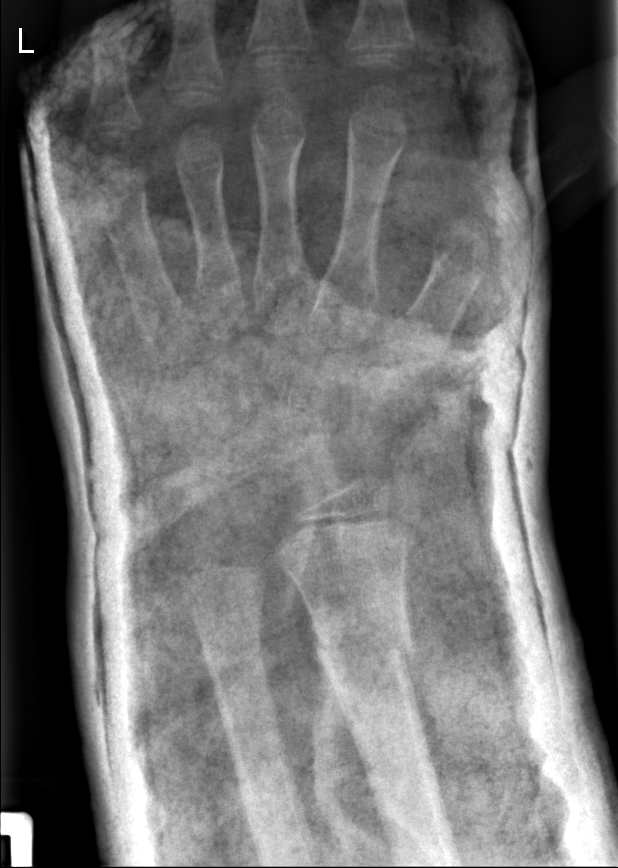 PA view; L plain radiograph of the wrist; boy, 5.2 yo
{"fracture": "306 613 416 679"}